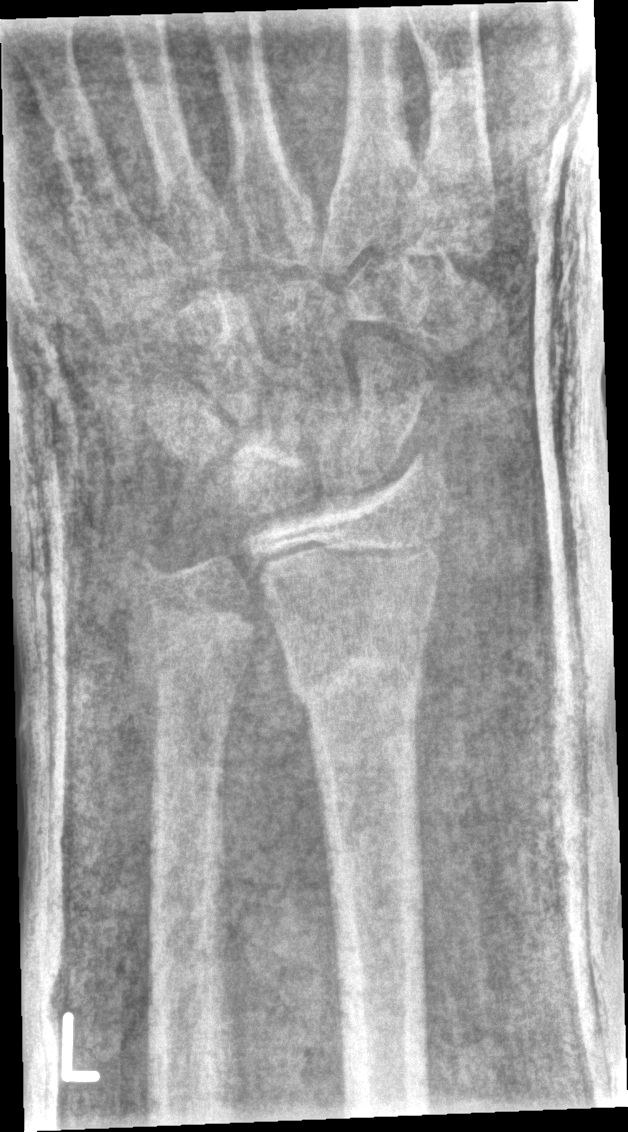 Left wrist plain film, AP view, pediatric patient (male, age 15.5), 628 by 1132 pixels
Bone fracture: [x1=116, y1=582, x2=262, y2=655]; [x1=280, y1=641, x2=430, y2=709]; [x1=116, y1=531, x2=175, y2=584].